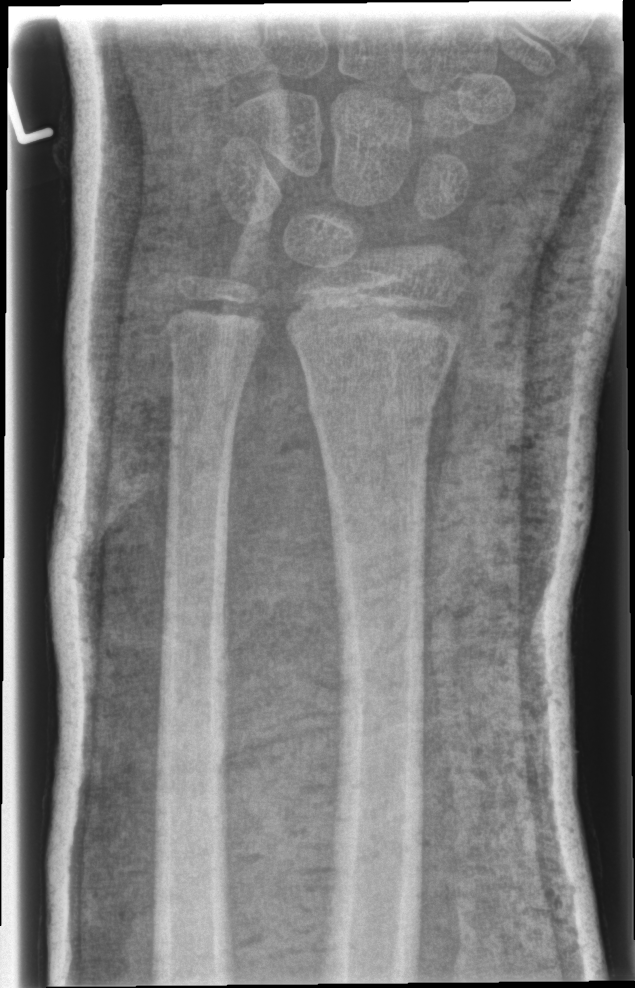
L wrist X-ray, PA view, imaged through cast, image 91.4 mm wide, 635x988 —
Q: AO code?
A: Fracture classified AO/OTA 23r-M/2.1
Q: Locate any fractures.
A: Bone fracture: 304 369 443 447